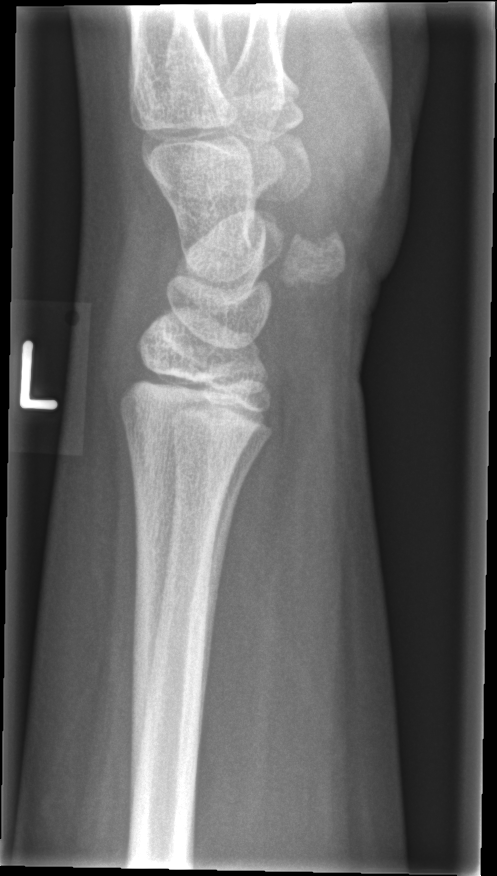

L plain radiograph of the wrist | lateral view | age 12 y, boy | 497 x 876 px.
FINDINGS — No Fx annotated.